R wrist XR; PA; girl, 10 yo; image 78.0 mm wide:
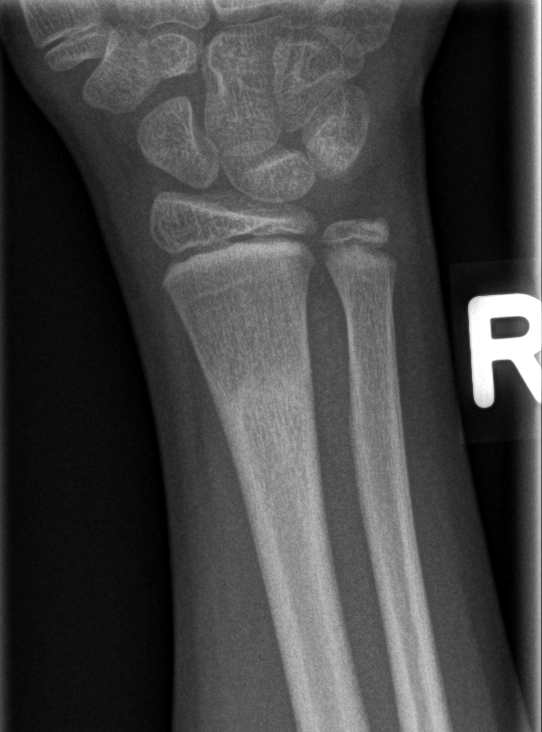 AO/OTA: 23-M/3.1
Fracture: 1 @ <208,350>-<322,447>